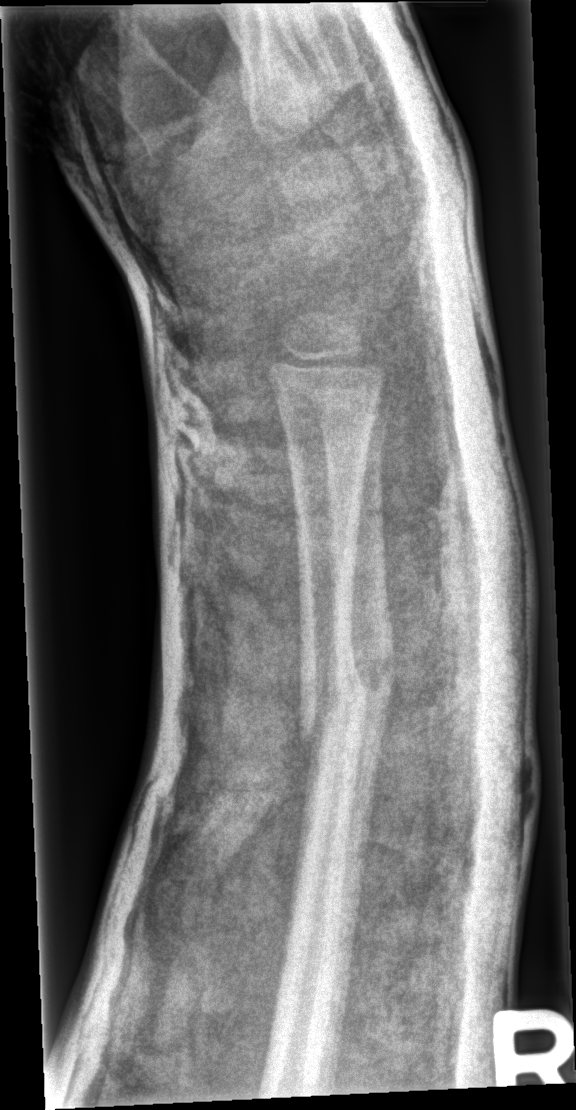
Right wrist XR · lateral projection · in cast:
Q: What is the AO/OTA classification?
A: AO/OTA classification: 22-D/4.1
Q: Locate any fractures.
A: Bone fracture: bbox(292, 654, 371, 751), bbox(348, 640, 398, 712)